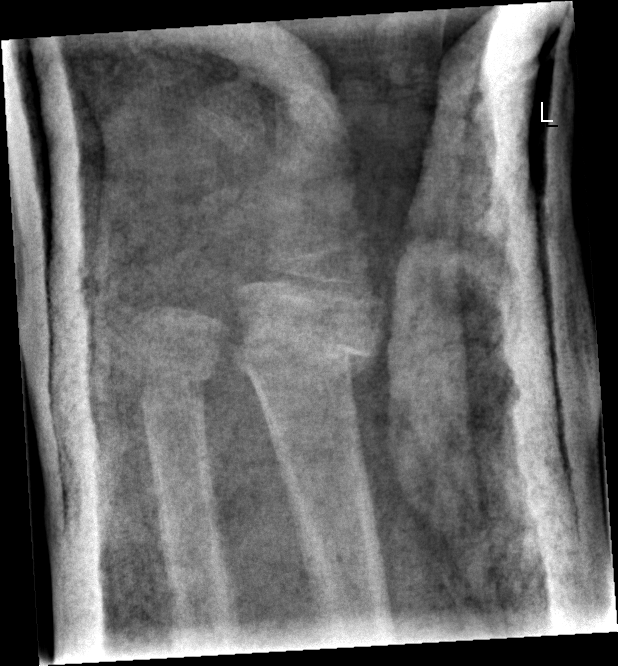
Left wrist X-ray | PA/AP view | image 89.0 mm wide
(boxes as x1,y1,x2,y2 (top-left / bottom-right, pixel units))
Fx: (left=229, top=312, right=383, bottom=395) (left=124, top=341, right=223, bottom=403)